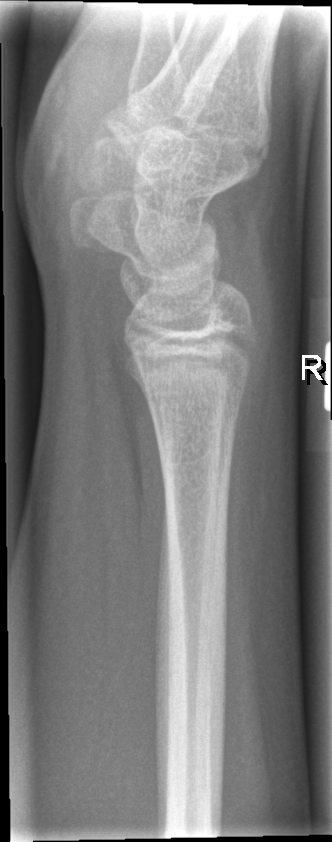
R pediatric wrist radiograph · lateral · age 10.7 y, female · image width 47.8 mm · 332 x 842 px.
Fx: none.